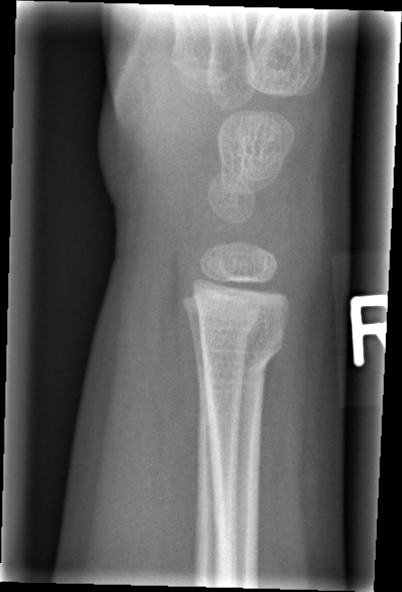
Right wrist X-ray; lat projection; pediatric patient (male, age 4.4).
Bone fracture: 2 @ bbox(192, 320, 287, 380); bbox(183, 304, 263, 352)
AO code: 23-M/2.1